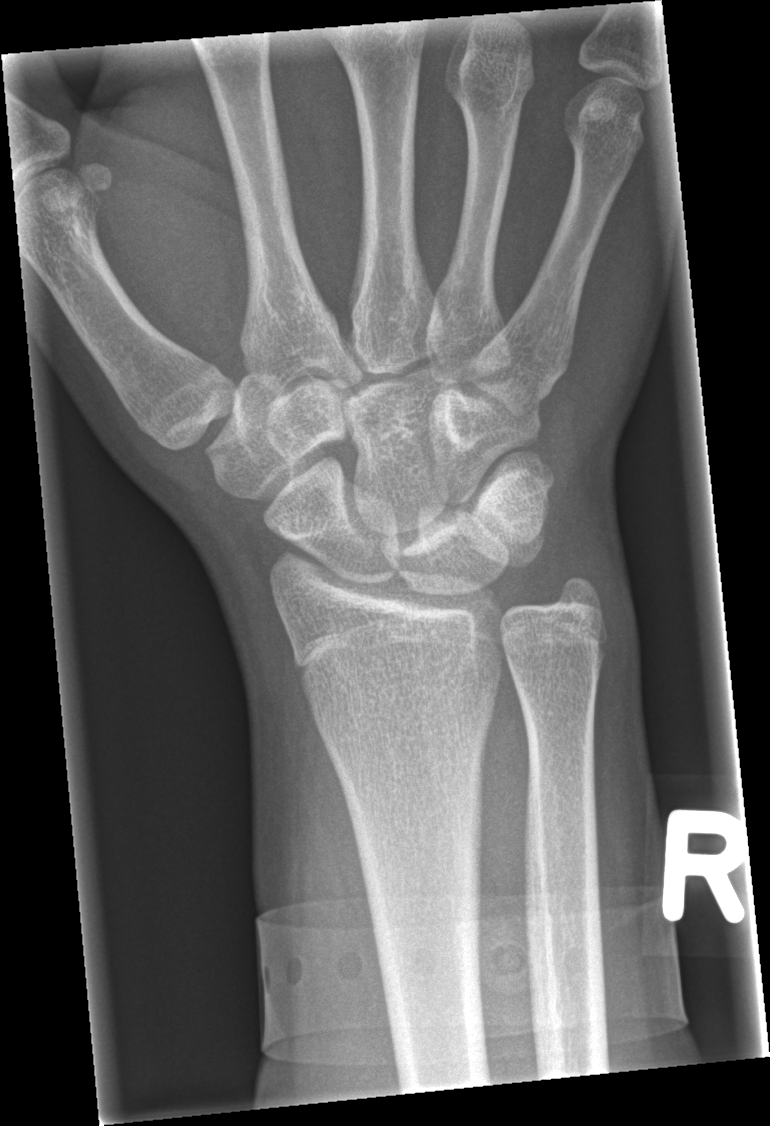
Rt plain radiograph of the wrist; PA projection; pediatric patient (girl, age 14.2):
Findings: Fracture: none labeled.